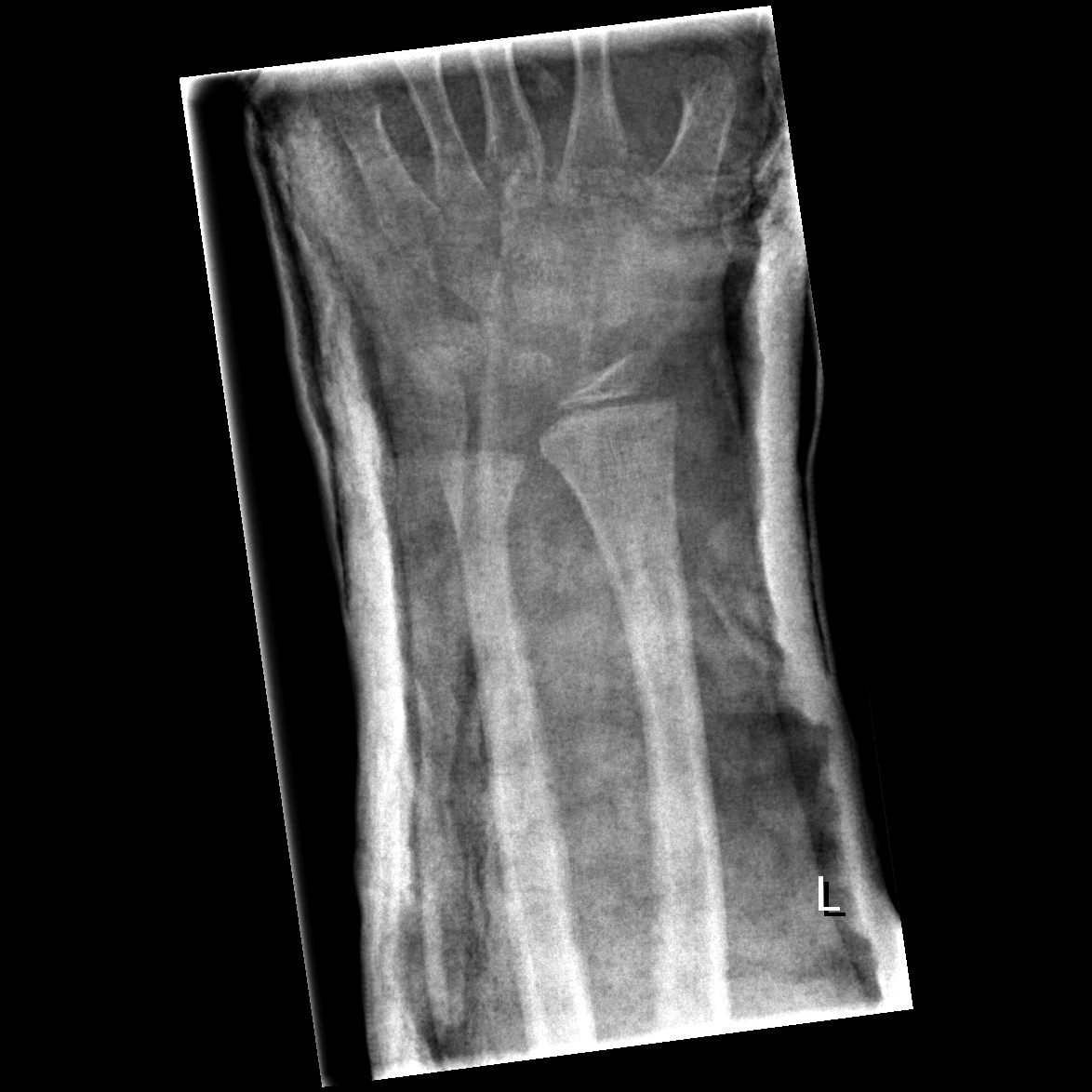 AP projection | left pediatric wrist radiograph | cast in situ | detector: Agfa
FINDINGS: Fracture present but not clearly seen in this view.